Left wrist radiograph, lat projection, 8.4y F, subsequent exam, image width 59.3 mm
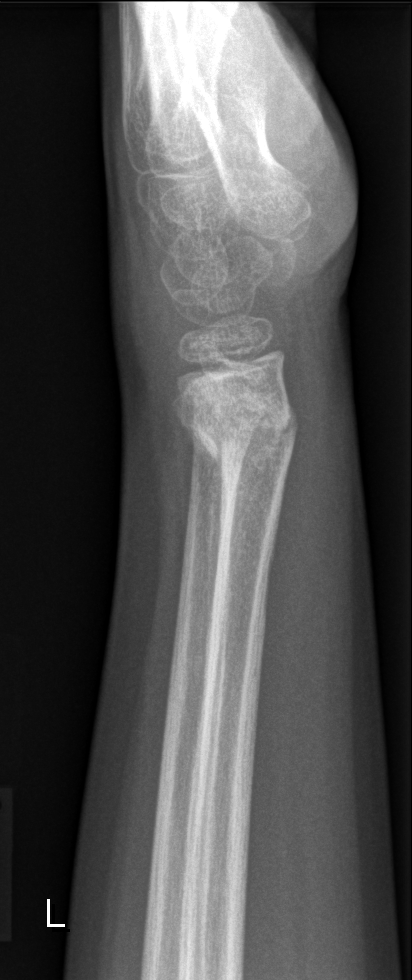 # boxes as x1,y1,x2,y2 (top-left / bottom-right, pixel units)
fracture: [170, 367, 303, 480]